Right wrist radiograph | AP view | 574 by 1318 pixels.

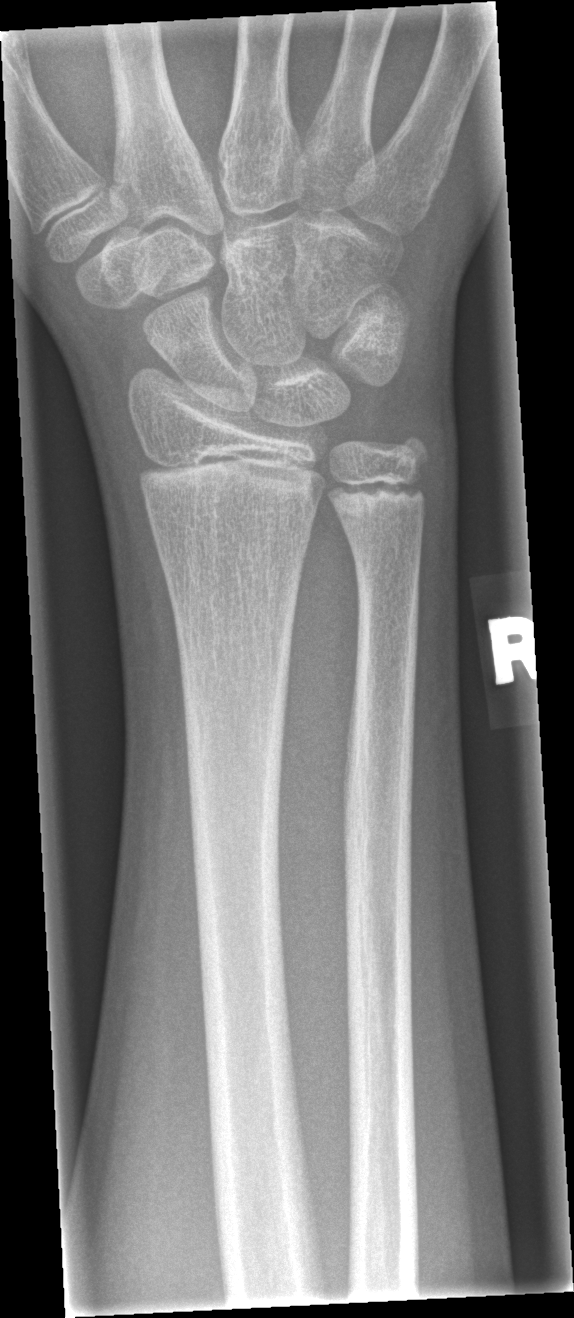

* Fx: none.